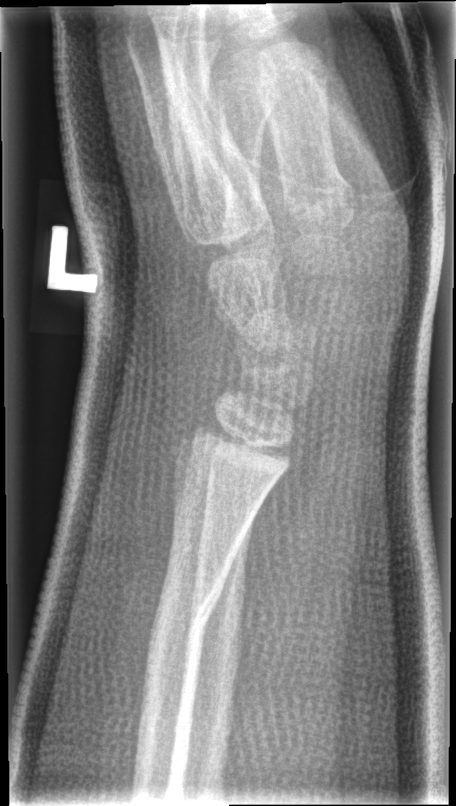
Lat view | L wrist radiograph | 5.7y F | follow-up study | cast in situ | image size 456x806 —
  fracture: 1 @ [147, 574, 226, 647]
  ao: 22r-D/2.1